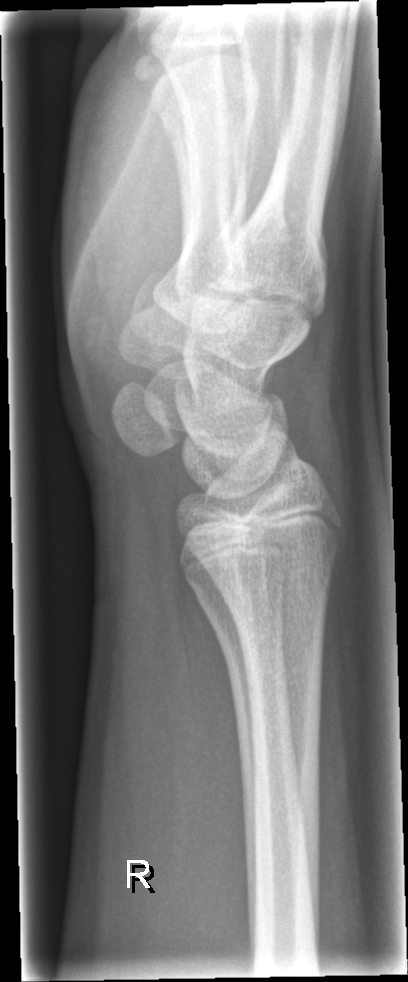
R wrist XR, lat projection, acquired on Siemens, 408x982 —
No fracture bounding box.